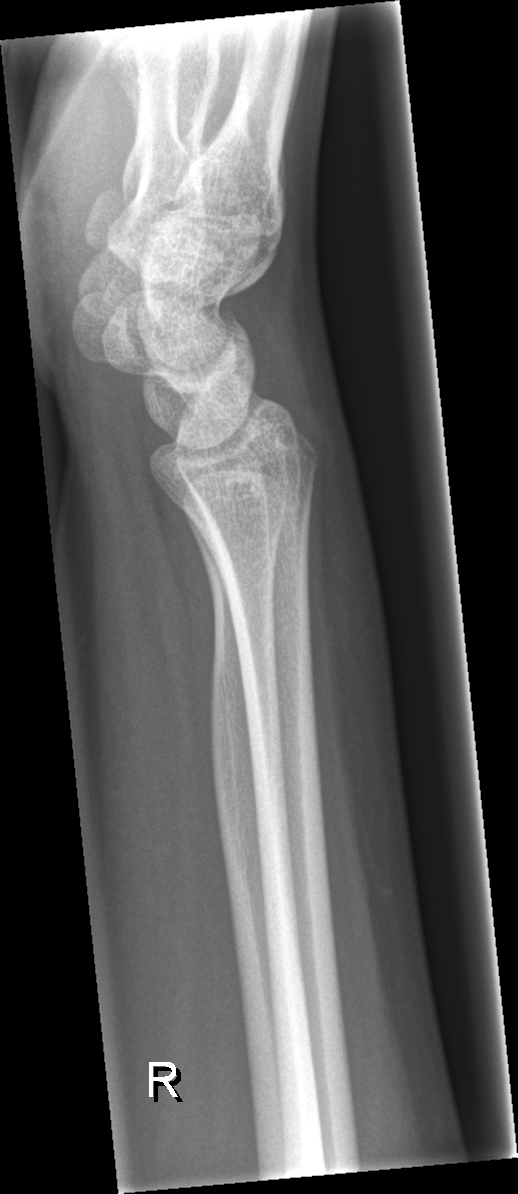

Right wrist X-ray · lat · 74.6 mm image width.
• Fracture: none labeled.